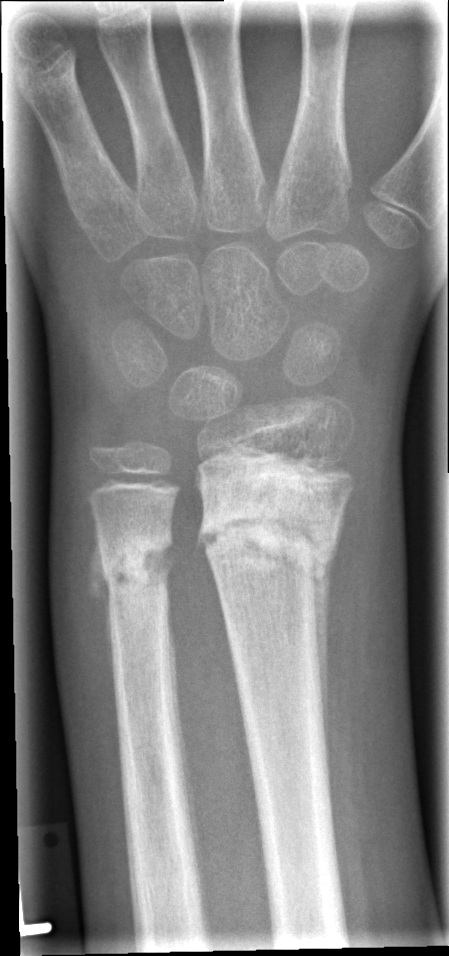 Posteroanterior projection | left plain radiograph of the wrist | 8.8-year-old male | 449 x 956 px
Boxes as x1,y1,x2,y2 (top-left / bottom-right, pixel units).
Periosteal thickening identified at (left=308, top=546, right=335, bottom=765) (left=86, top=534, right=117, bottom=682).
Decreased bone density (osteopenia).
Fracture classified AO/OTA 23-M/3.1.
Bone fracture identified at (left=192, top=464, right=348, bottom=590); (left=90, top=519, right=177, bottom=609).